PA; R wrist radiograph; male, 15.3 yo; Siemens. 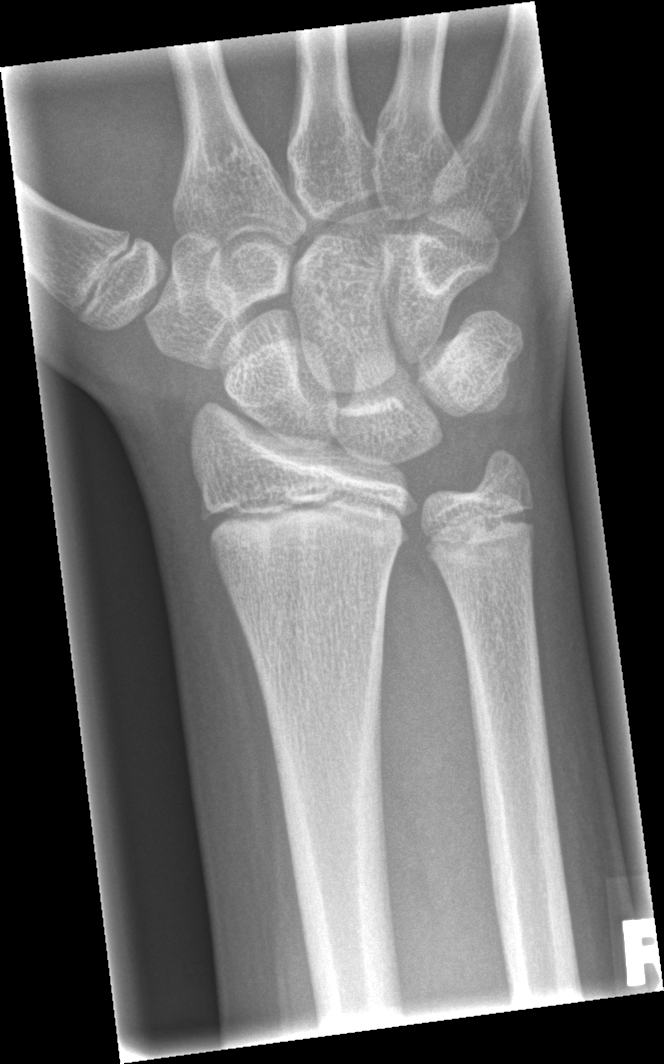

- No fracture annotation.